Lt wrist X-ray, lateral, girl, 5.6 yo: 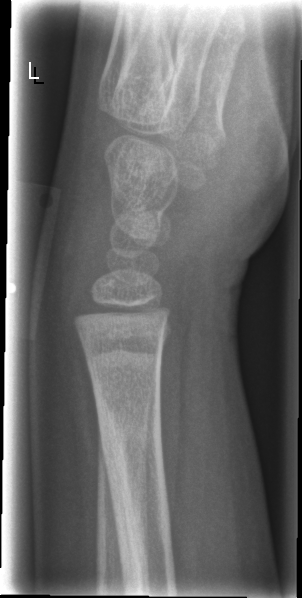
(boxes as x1,y1,x2,y2 (top-left / bottom-right, pixel units))
AO/OTA = 23r-M/2.1
Fx = bbox(92, 390, 169, 507)